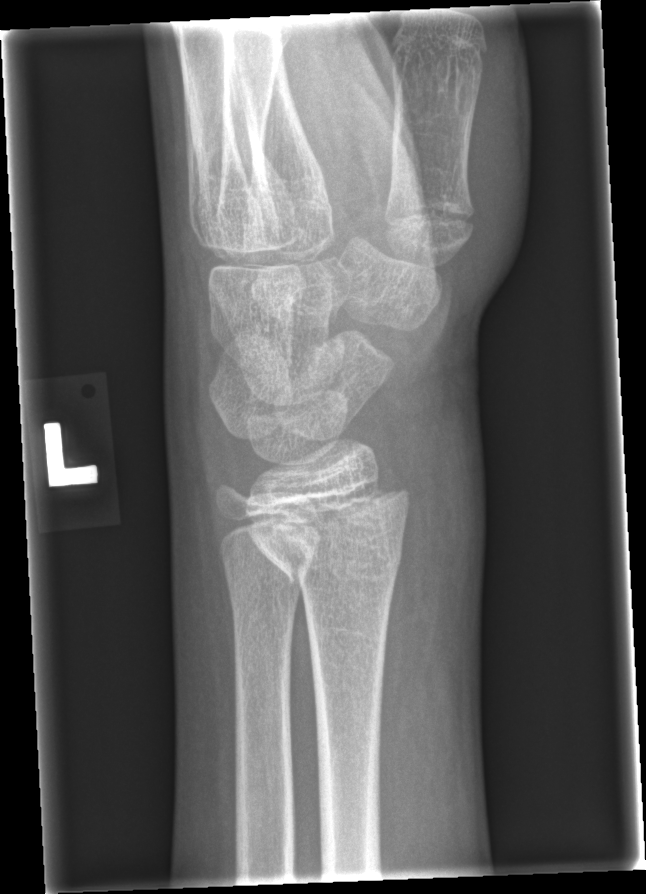
Lateral projection; left wrist plain radiograph of the wrist; male, 10.9 yo; image 93.0 mm wide —
FINDINGS — Fracture classified AO/OTA 23r-E/2.1; 23u-M/2.1. Bone fracture: 244 468 412 591.